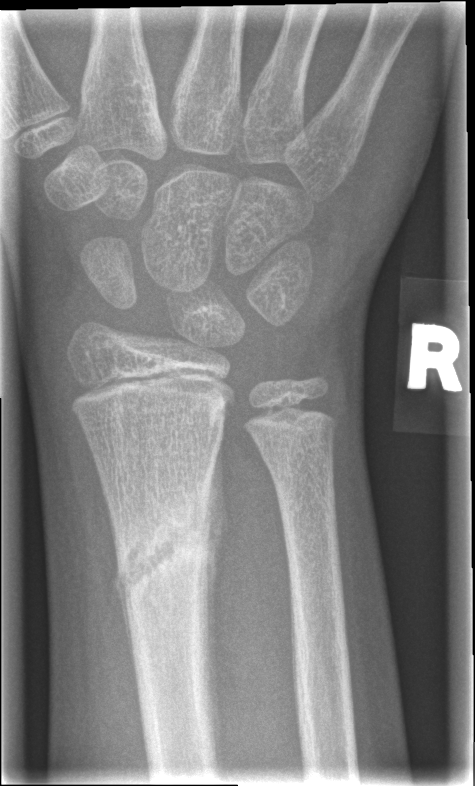
Rt wrist XR; posteroanterior view:
{"osteopenia": "present", "periostealreaction": "(left=201, top=435, right=228, bottom=752), (left=113, top=565, right=137, bottom=677)", "fracture": "1 @ (left=112, top=485, right=217, bottom=611)"}